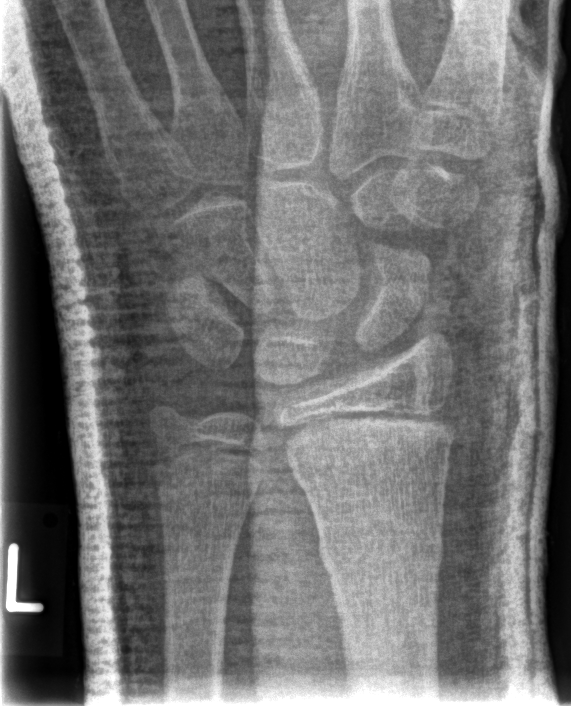
Frontal · L wrist XR · in cast · detector: Siemens · 571x706
FINDINGS — Fracture identified at (left=318, top=519, right=447, bottom=580). AO code 23r-M/2.1.